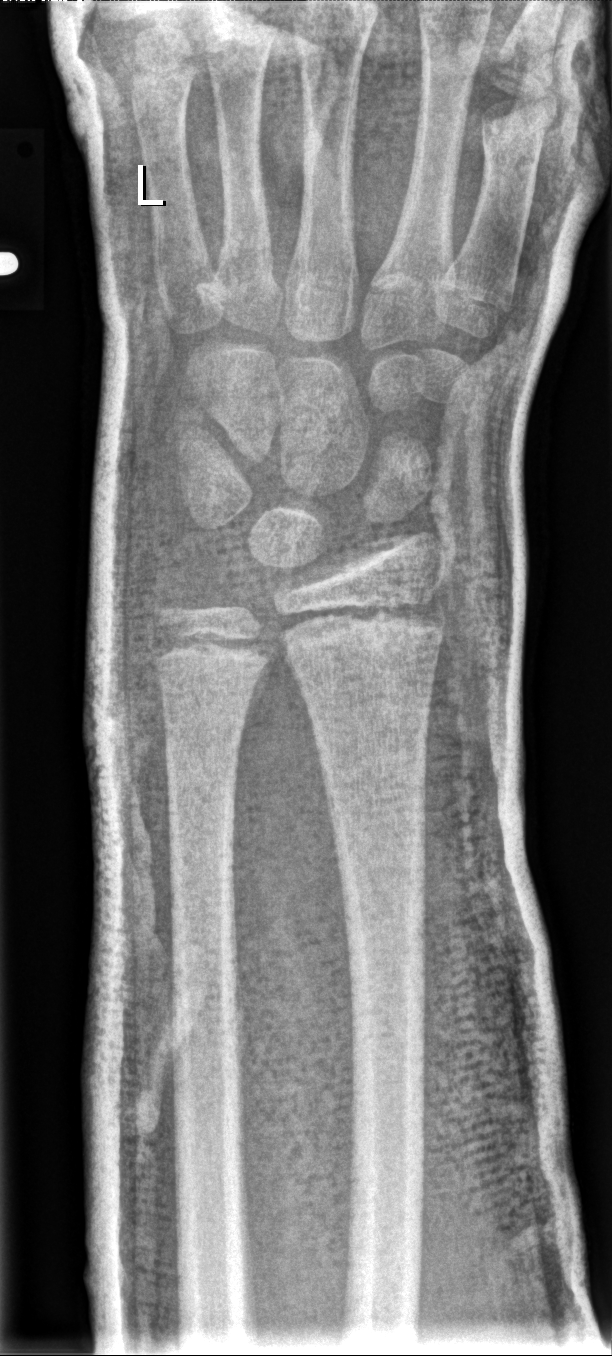 Left plain radiograph of the wrist | PA projection | subsequent exam | image size 612x1356
FINDINGS: Fx: present but not clearly seen in this view. AO/OTA classification: 23r-E/2.1; 23u-E/7.